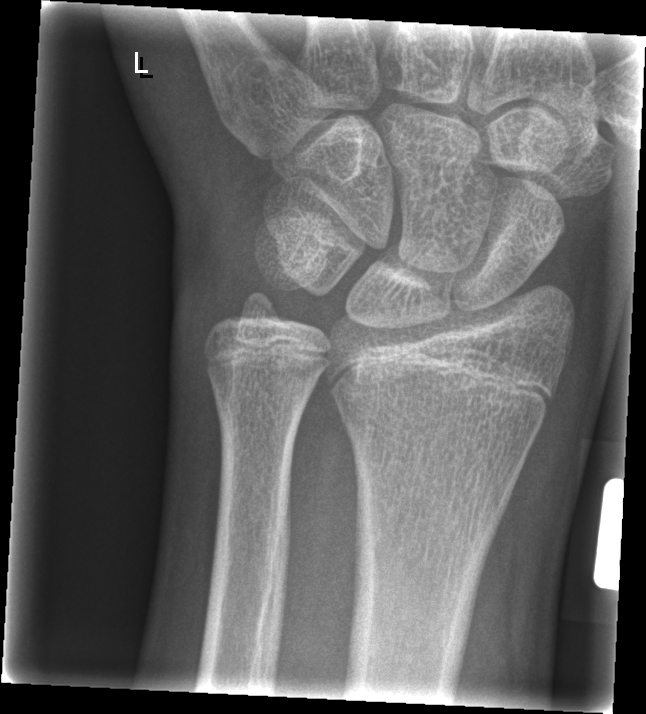 AP view · Lt wrist XR · 15.5-year-old boy:
FINDINGS: No fracture bounding box.